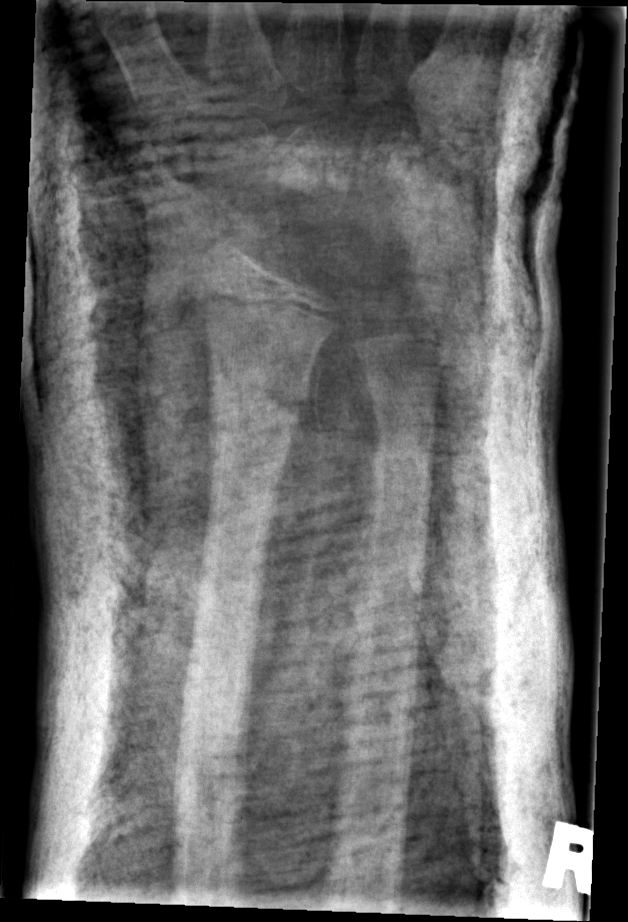

Right wrist X-ray | AP projection | imaged through cast —
Findings: AO/OTA classification: 23r-M/3.1; 23u-M/2.1. Bone fracture: bbox(205, 359, 318, 442) bbox(362, 371, 444, 444).